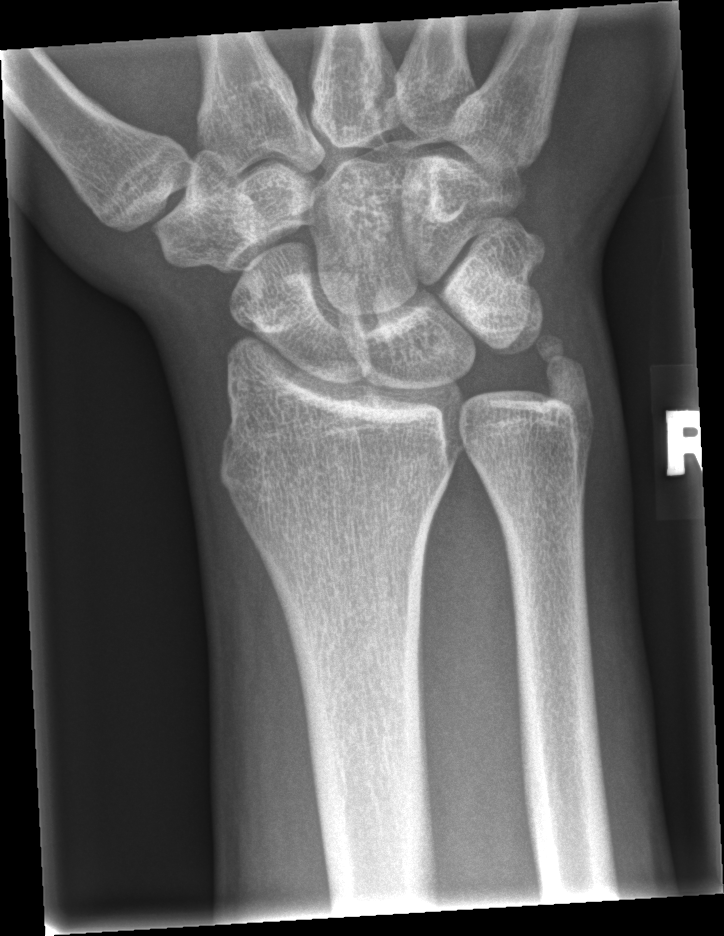

PA · Rt pediatric wrist radiograph · 17.3y M · initial study · Siemens
Pixel coordinates, top-left origin, xyxy. One Fx at 536 330 591 405.